Rt wrist X-ray | AP projection | pediatric patient (female, age 14.1) | imaged through cast | 950 by 1270 pixels. 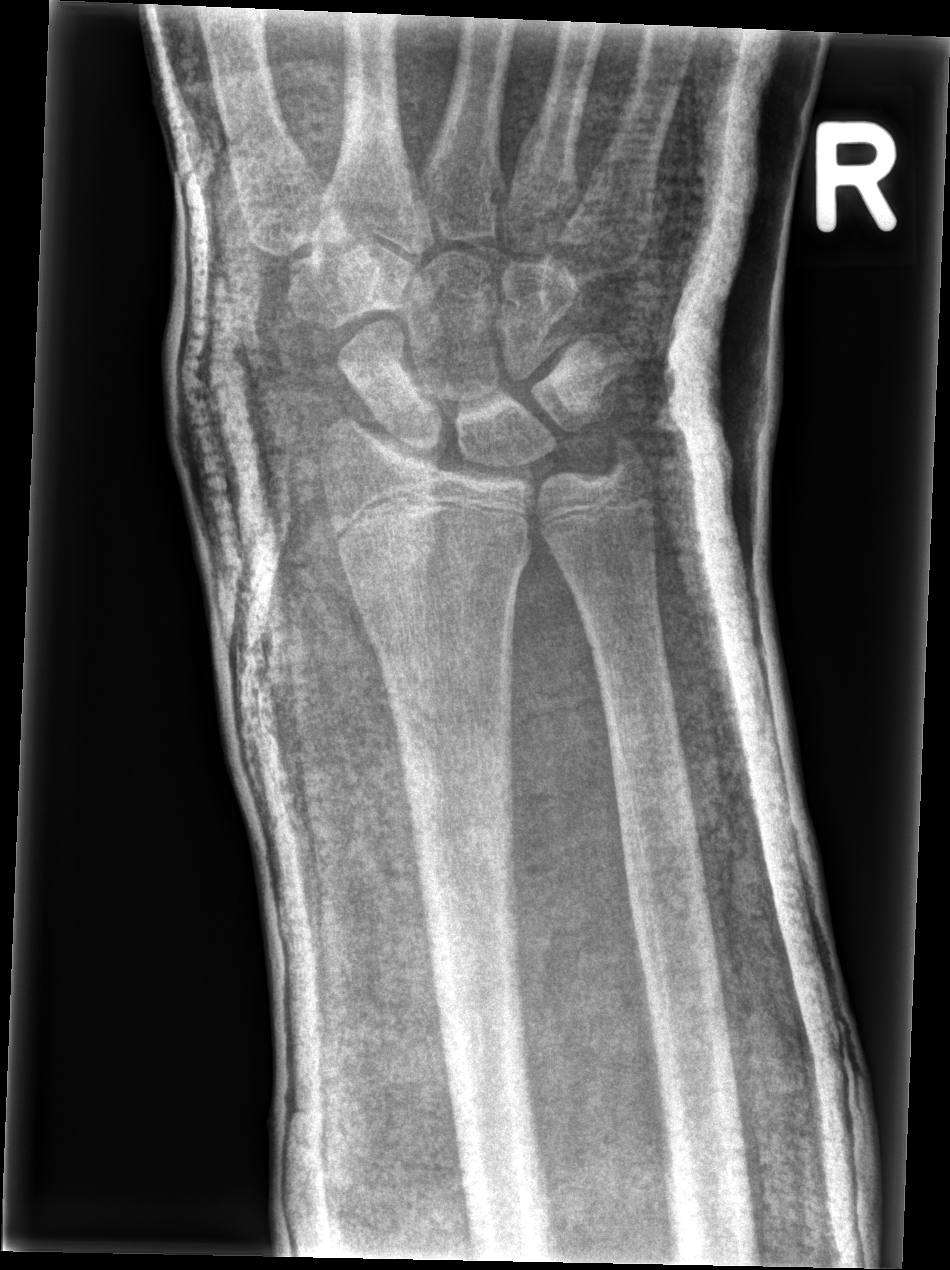
bone fracture = present but not clearly seen in this view
AO/OTA = 23r-M/2.1